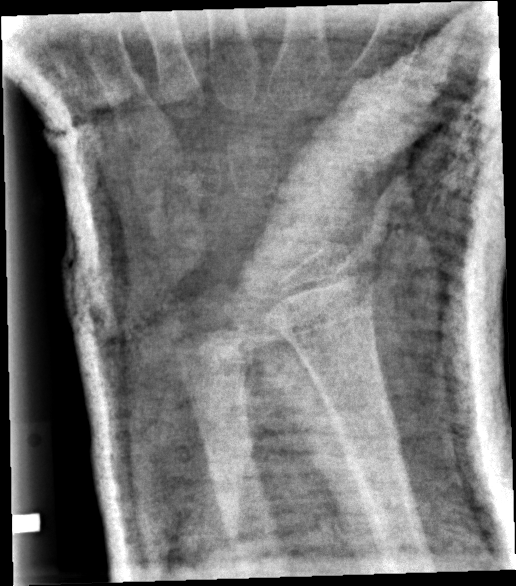
PA/AP projection | Lt pediatric wrist radiograph | 2.8y F | follow-up | cast present.
(coordinates are [x1, y1, x2, y2] in image pixels)
Fx: bbox(326, 407, 406, 474)